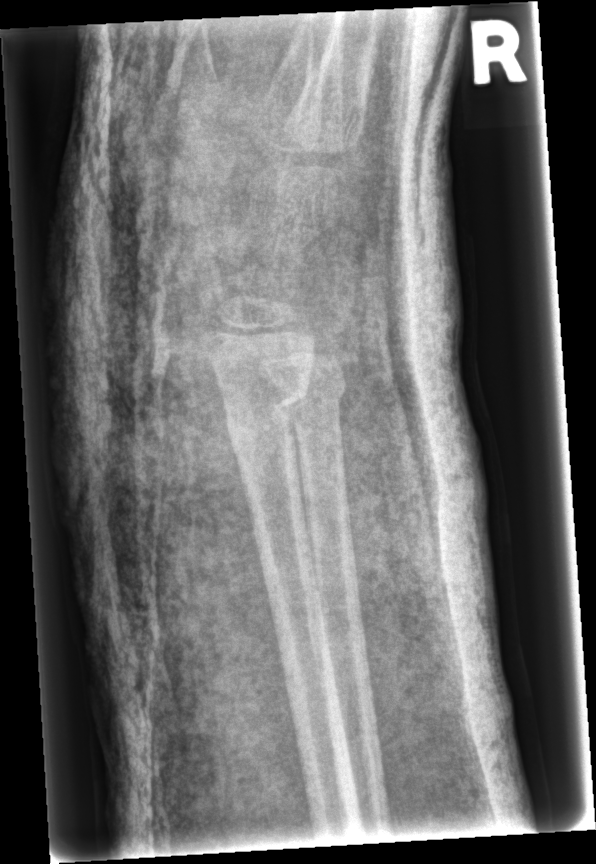
R wrist X-ray | lateral.
(coordinates are [x1, y1, x2, y2] in image pixels)
AO code = 23-M/2.1
Fx = 2 @ (left=222, top=374, right=319, bottom=452), (left=270, top=368, right=349, bottom=419)